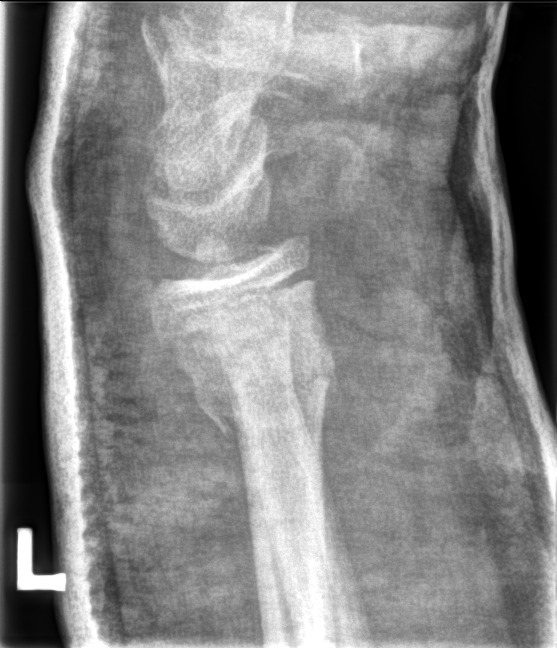

Lat view; Lt wrist plain film; pediatric patient (boy, age 15.1); imaged through cast; 80.2 mm image width
FINDINGS — (coordinates are [x1, y1, x2, y2] in image pixels) AO code 23r-M/3.1; 23u-E/7. Bone fracture — [176, 329, 337, 477].